Lat · R wrist X-ray · pediatric patient (male, age 7.8): 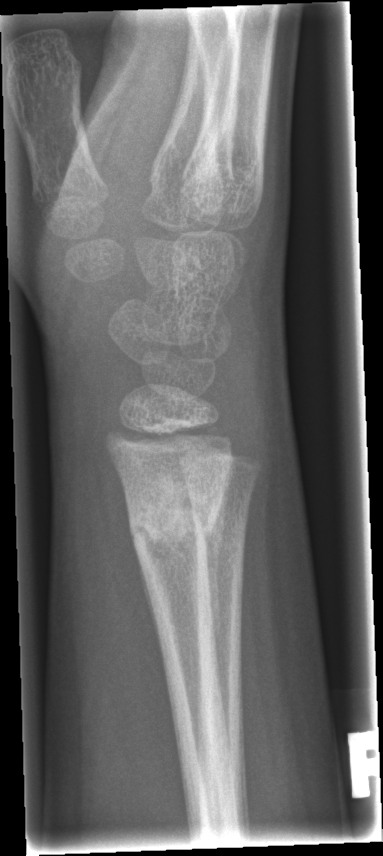 osteopenia: present
periosteal thickening: 2 @ bbox(199, 460, 234, 698) bbox(132, 536, 163, 668)
Fx: bbox(125, 482, 231, 566)